Left wrist radiograph | AP view:

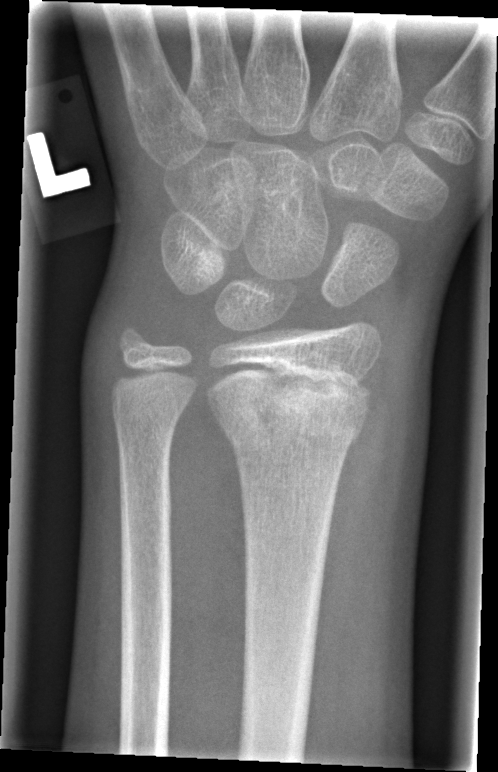

# pixel coordinates, top-left origin, xyxy
ao: 23r-E/2.1; 23u-M/2.1
fracture: [x1=211, y1=379, x2=375, y2=460]; [x1=110, y1=385, x2=189, y2=437]